Lat projection · left wrist X-ray · age 2 y, boy. 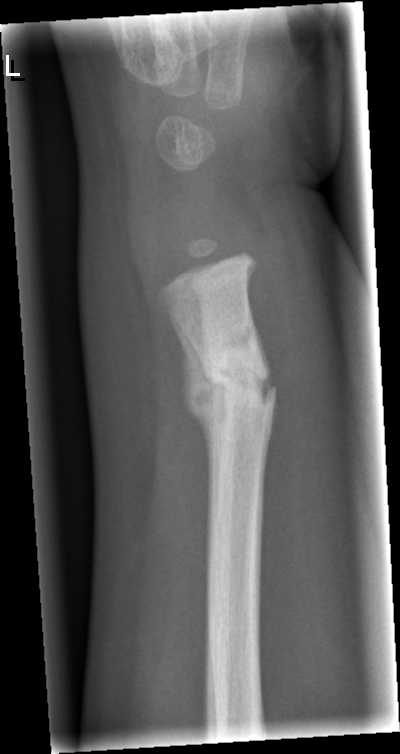
{"periostealreaction": "1 @ (167, 307, 222, 500)", "fracture": "(178, 359, 281, 433)"}